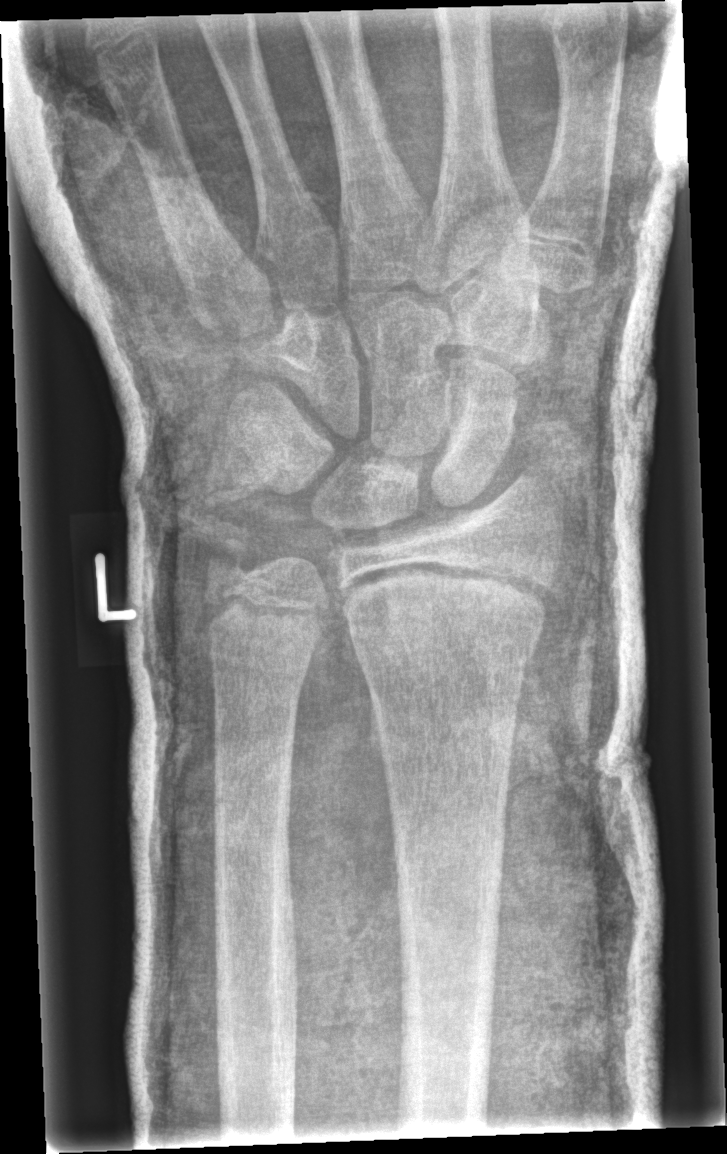

Frontal · L wrist X-ray · 13.5y M · detector: Siemens:
• AO/OTA classification: 23r-M/3.1; 23u-E/7.
• Bone fracture identified at 349,590,542,683
  199,528,272,599.